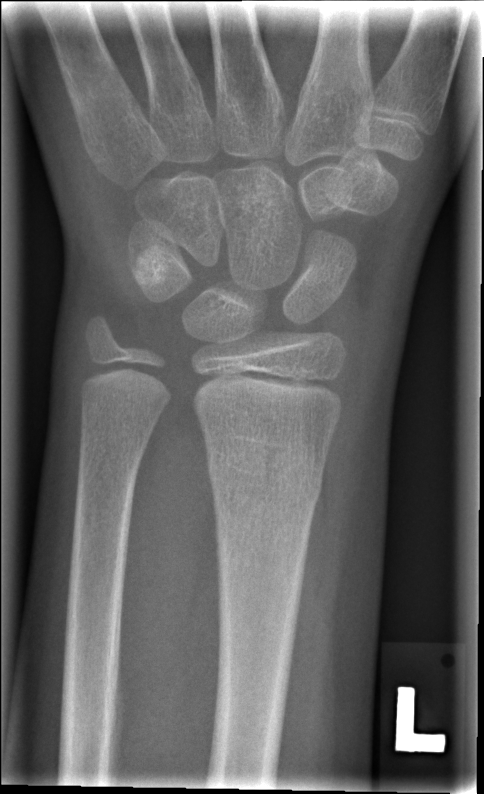
Posteroanterior, left wrist XR
FINDINGS: Fx — (203, 441, 325, 508).